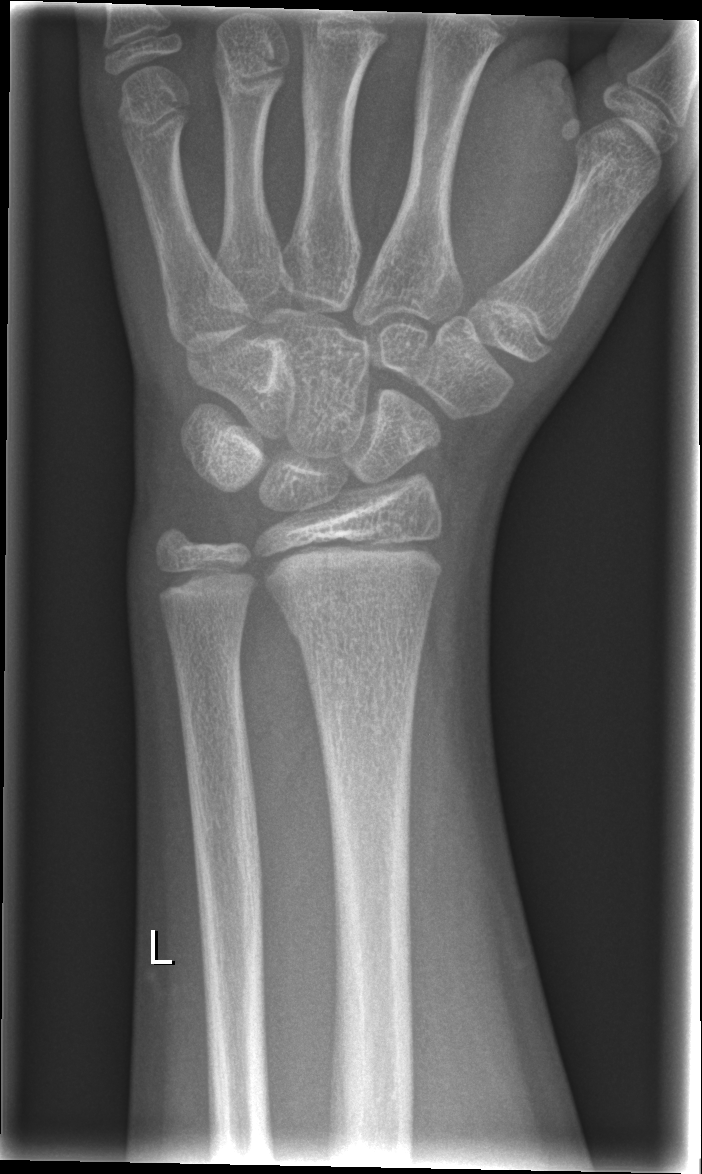 PA/AP | left plain radiograph of the wrist | age 9.6 y, girl —
Fx: 1 @ 277,591,433,652
AO classification: 23r-M/2.1